Lat | Lt wrist X-ray:

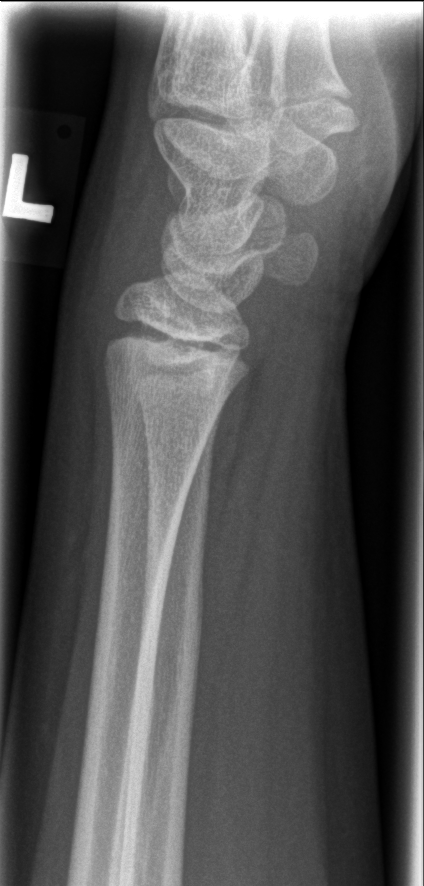
Bone fracture = none labeled
Soft-tissue finding = 57 133 159 401